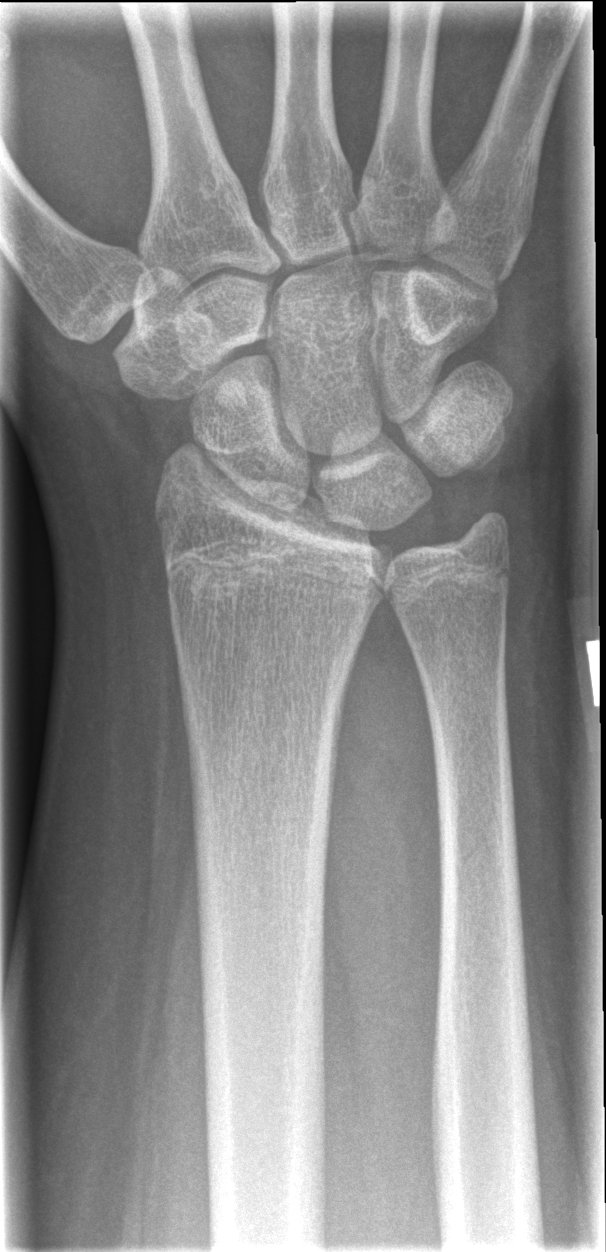 R wrist plain film; frontal projection; 16-year-old male; initial study; image 87.3 mm wide:
{
  "fracture": "none labeled"
}